PA · left pediatric wrist radiograph: 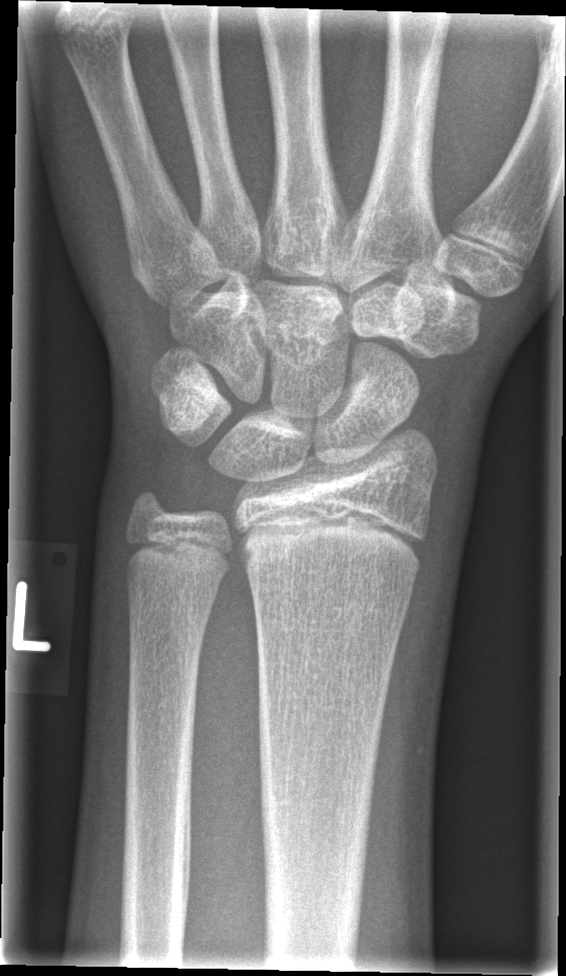

Fx: none labeled